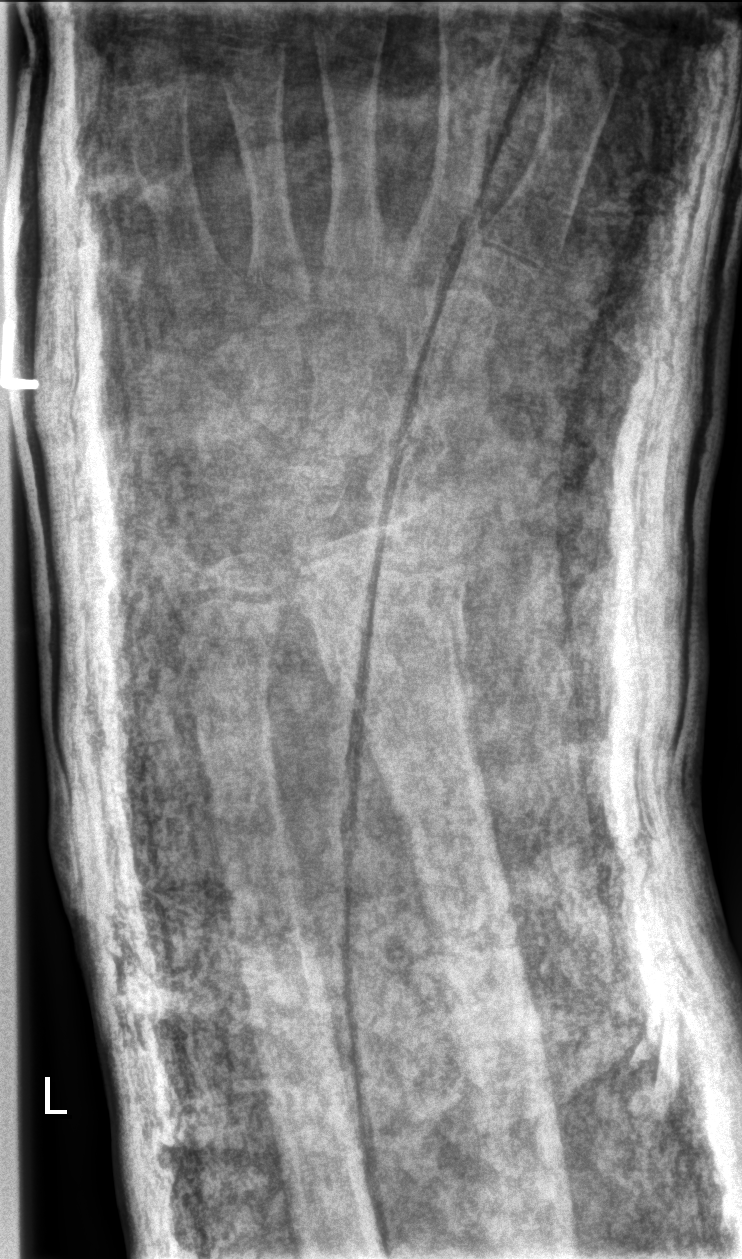 Left wrist pediatric wrist radiograph | PA/AP view | male, 10.7 yo | subsequent exam | imaged through cast —
(boxes as x1,y1,x2,y2 (top-left / bottom-right, pixel units))
Q: What is the AO/OTA classification?
A: Fracture classified AO/OTA 23r-E/2.1; 23u-M/2.1
Q: Any fracture seen?
A: Bone fracture: 308,609,482,733
  177,662,284,753